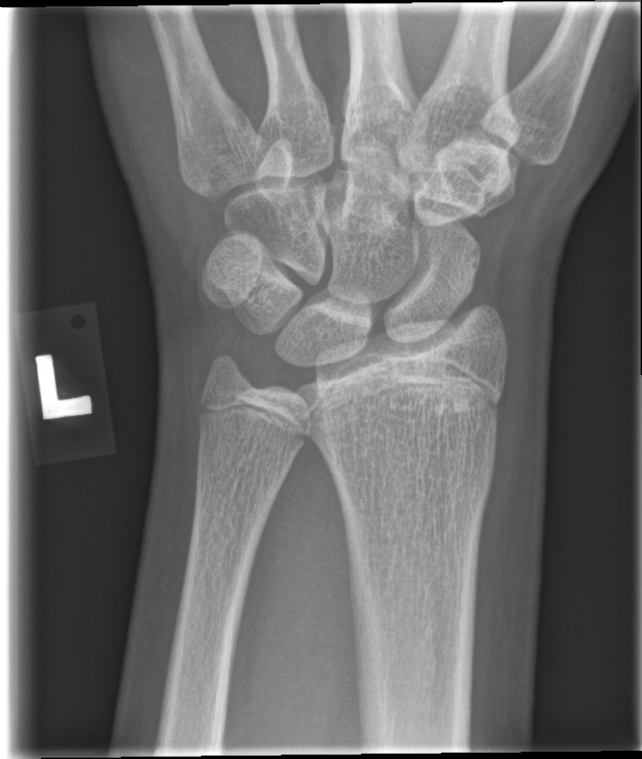 Frontal projection · L wrist plain film · 14.1-year-old female · acquired on Siemens.
FINDINGS: Fracture: none labeled.